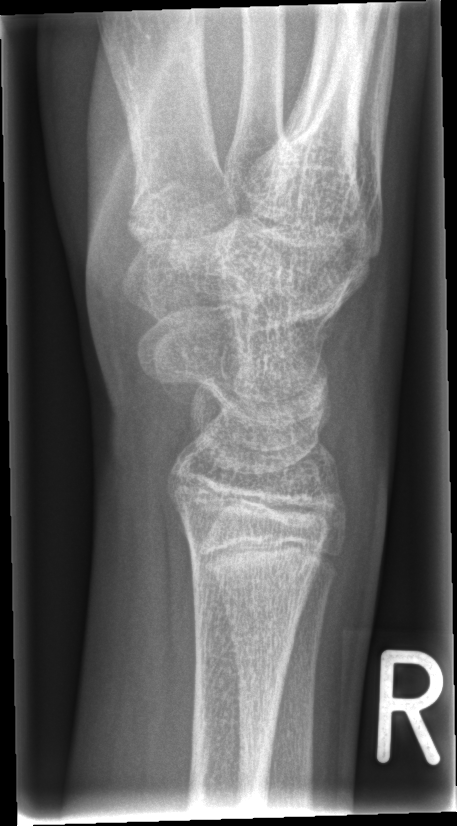 Lateral projection · R pediatric wrist radiograph · acquired on Siemens
Fracture present, though not clearly seen in this view.